Lateral projection; L plain radiograph of the wrist; 13.3y M; cast present —

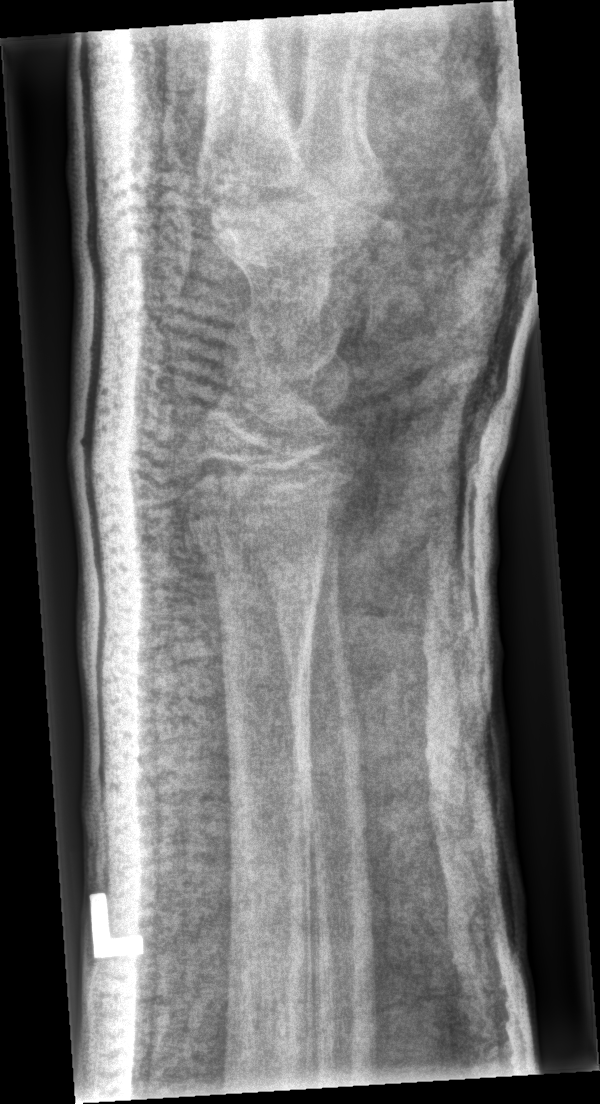 fracture = (left=181, top=503, right=337, bottom=580)